PA/AP projection | right wrist radiograph | image 66.5 mm wide
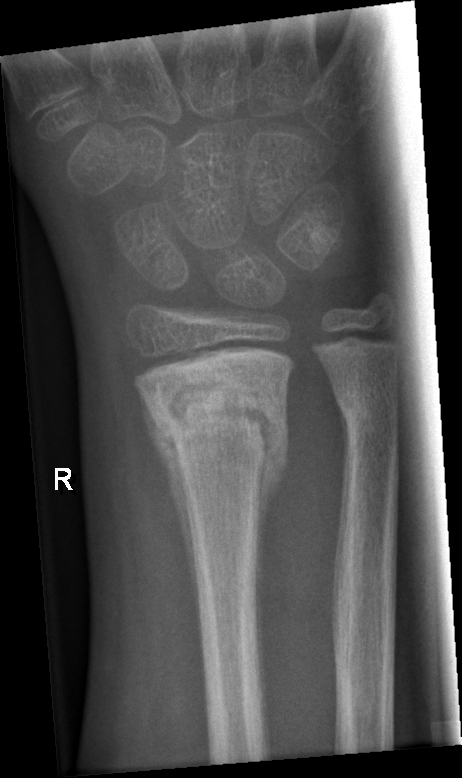

Two Fx at 144,381,292,474 | 333,384,404,450. AO/OTA classification: 23r-M/3.1; 23u-M/2.1. Periosteal new bone — 136,388,204,647; 252,421,288,709. Osteopenia.